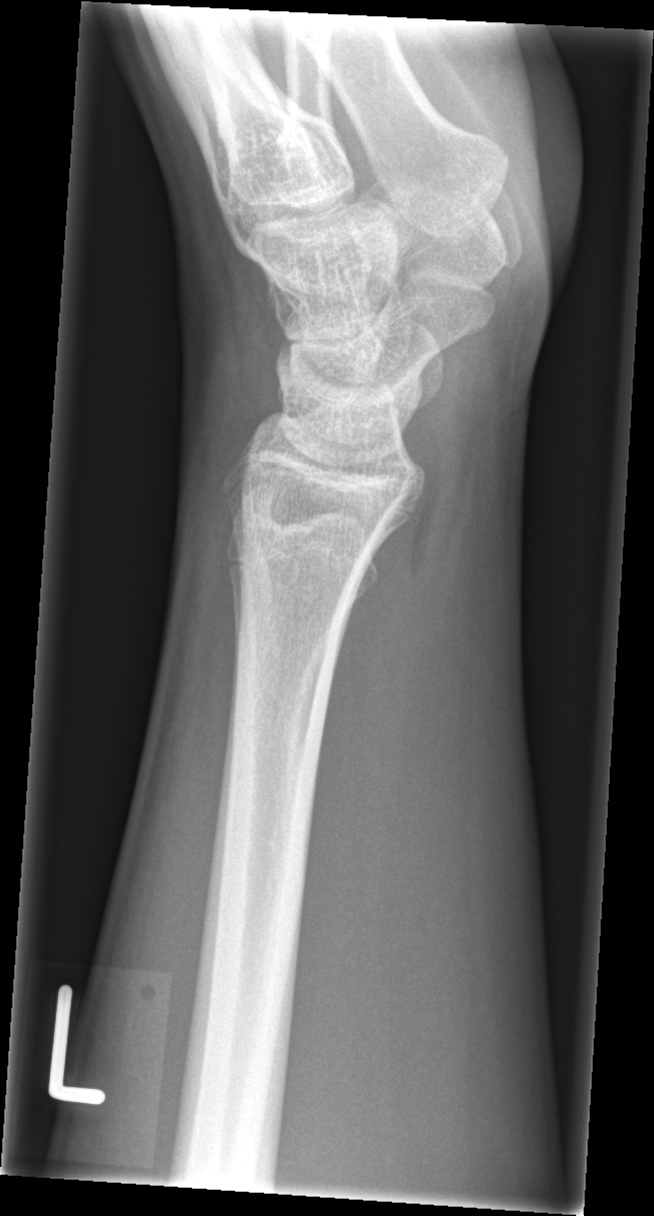 Left pediatric wrist radiograph, lateral view, detector: Siemens —
No fracture bounding box.